Left wrist X-ray; frontal; index exam

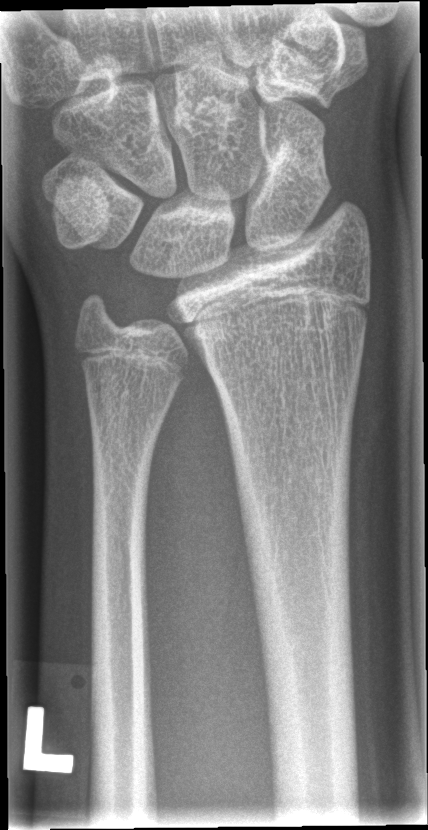

{"fracture": "none labeled"}